R plain radiograph of the wrist; lateral projection; initial study; Siemens

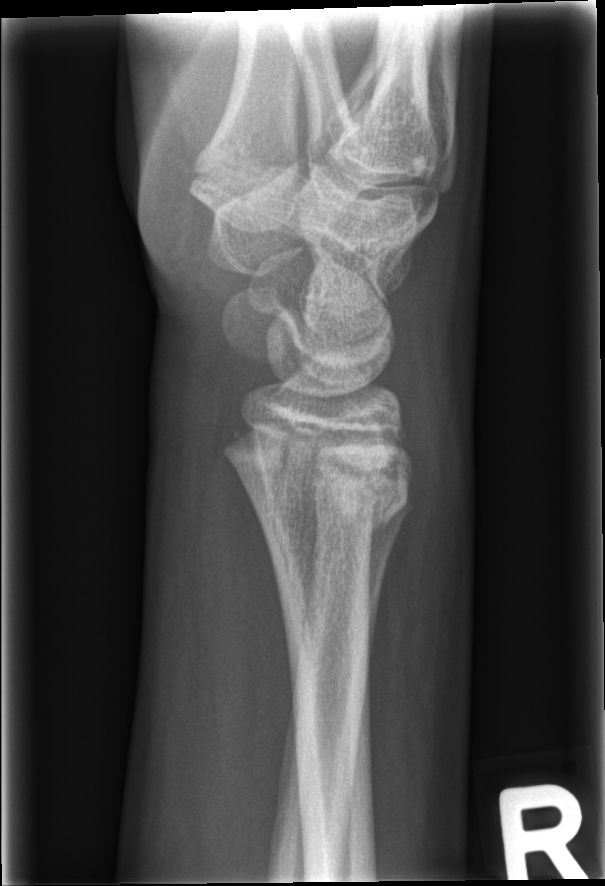 • Coordinates are [x1, y1, x2, y2] in image pixels.
• Fracture identified at <218,419>-<414,530>.